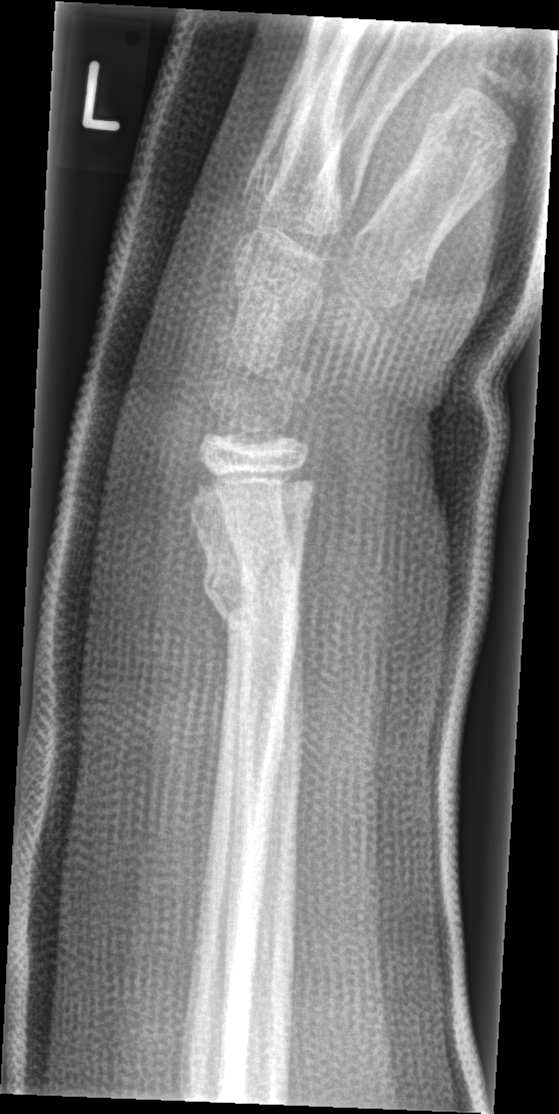
Lat projection, left wrist plain film, age 8.5 y, male, follow-up —
• One bone fracture at <202,552>-<306,623>.
• Fracture classified AO/OTA 23-M/2.1.